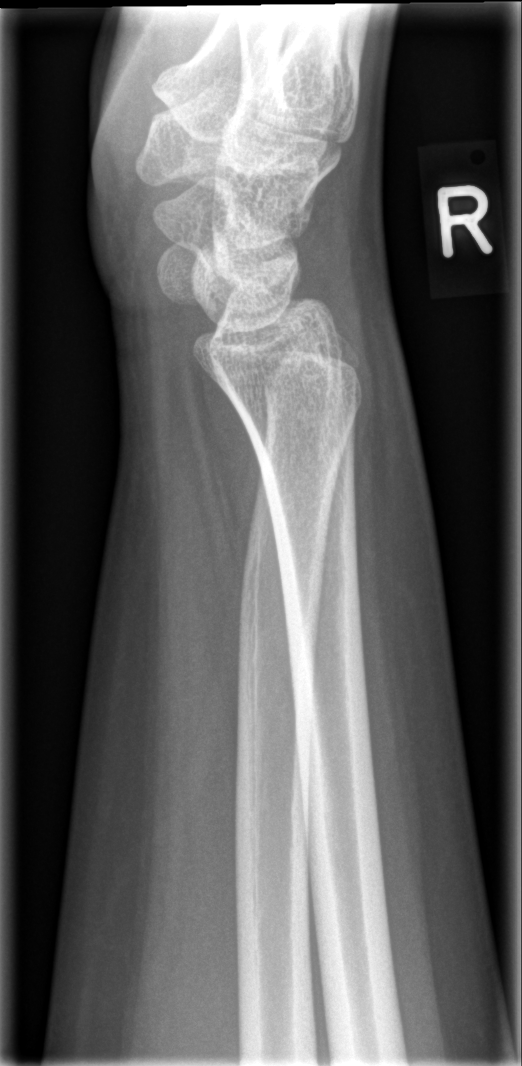 Lateral view; Rt wrist radiograph; girl, 16.7 yo; 522 by 1066 pixels
Q: Is there a fracture?
A: Fx: none